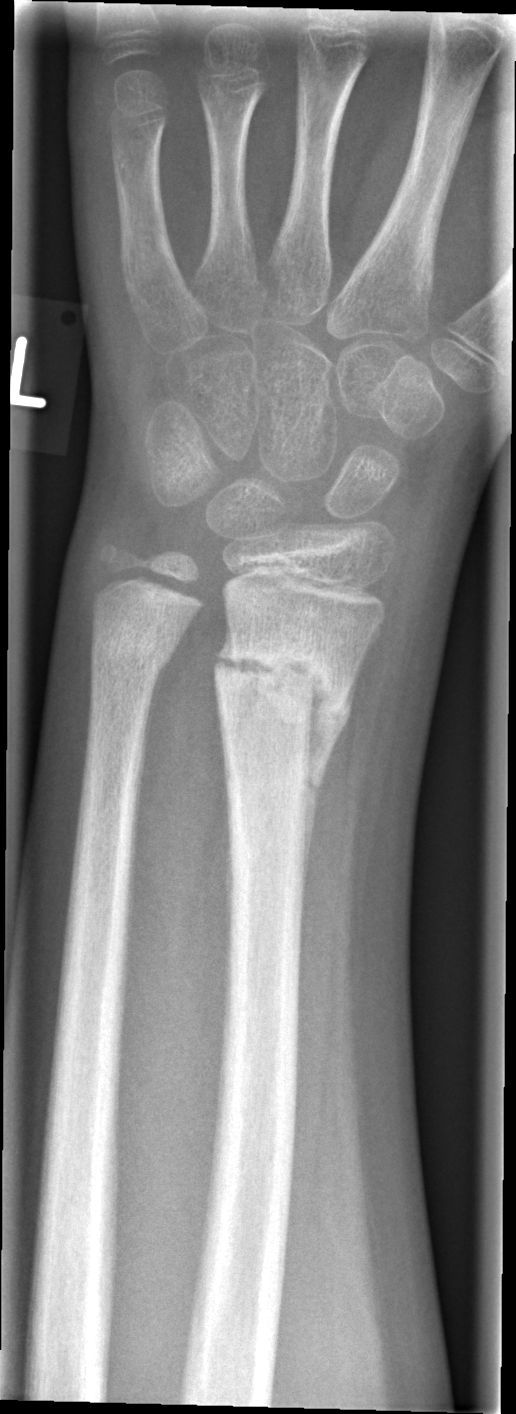

AP view · left wrist plain film · 9.9y M · Siemens · image width 74.3 mm
Bone fractures — 213,632,356,725
  85,621,178,677.
Periosteal new bone — 302,657,361,912
  138,653,174,807.
AO code 23r-M/3.1; 23u-M/2.1.